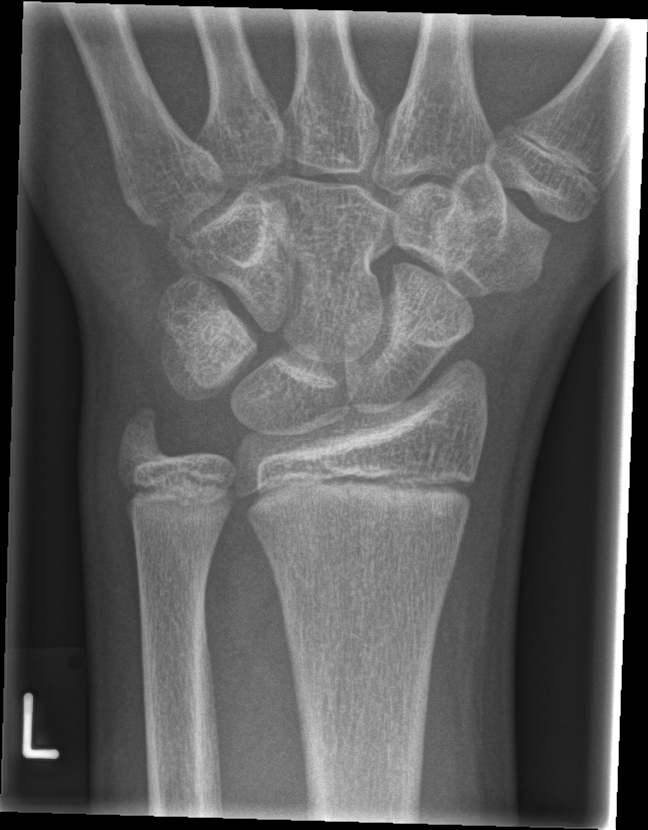 PA/AP view; left pediatric wrist radiograph; 13.1y M; diagnosis uncertain; image size 648x830.
(bounding boxes in image-pixel xyxy)
fracture: [x1=115, y1=402, x2=175, y2=464]